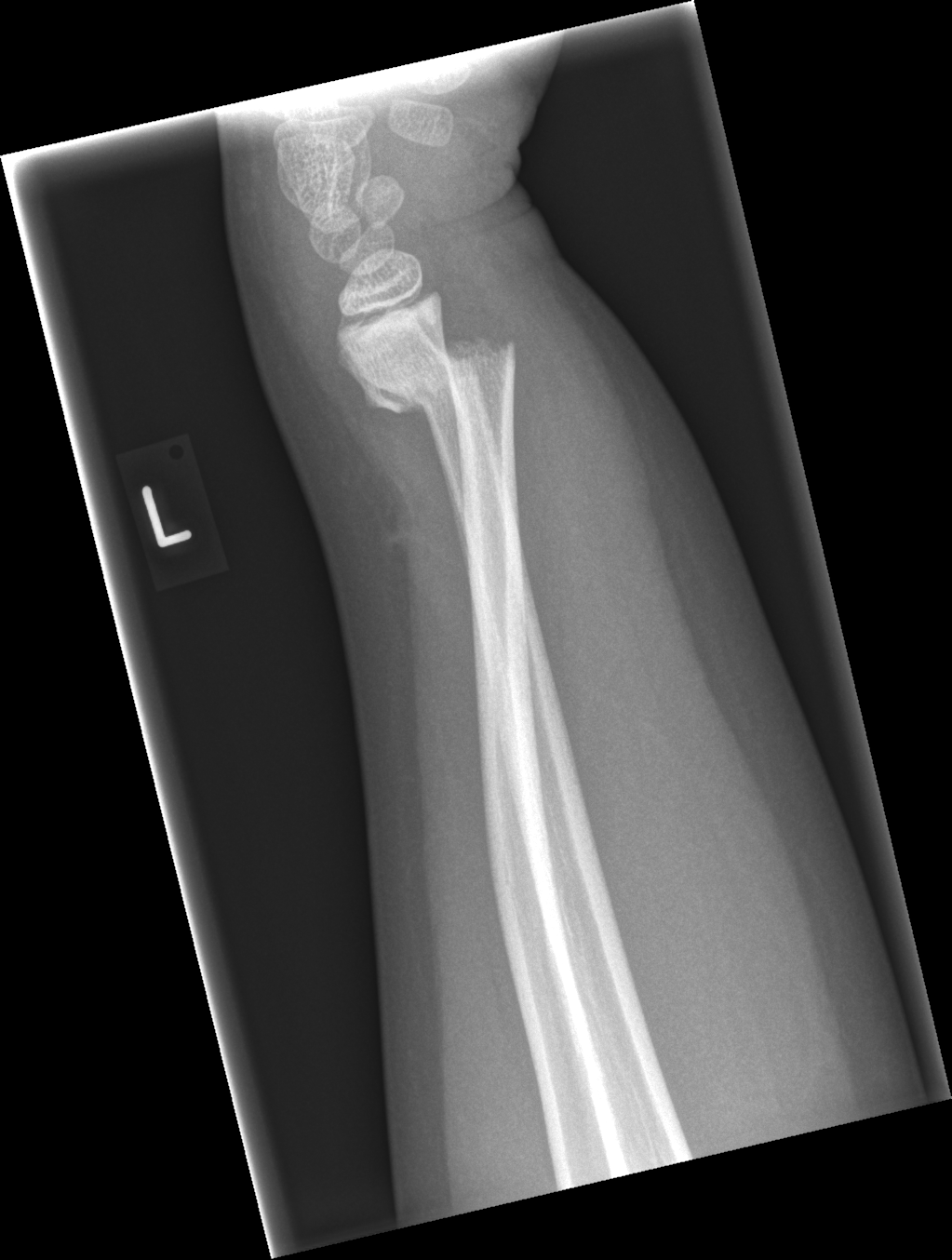 L plain radiograph of the wrist; lat; acquired on Siemens; 952 by 1260 pixels.
Fx — bbox(356, 328, 518, 418).
AO code 23-M/3.1.